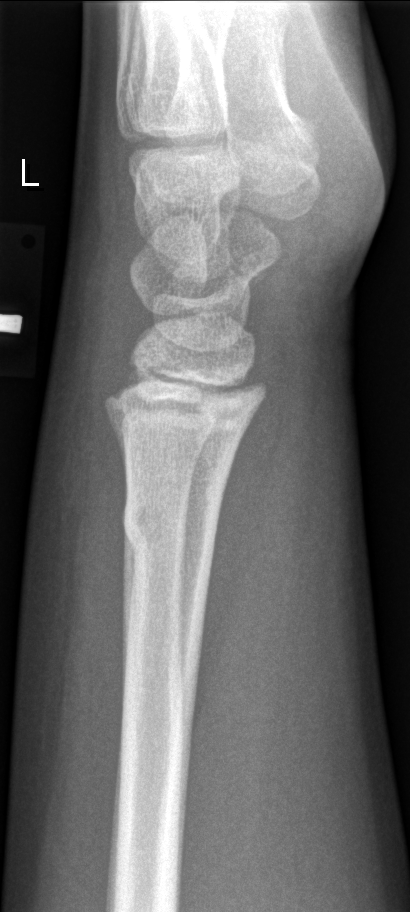 Lateral; L wrist X-ray; index exam.
Findings: Bone fracture: 124,488,221,560.